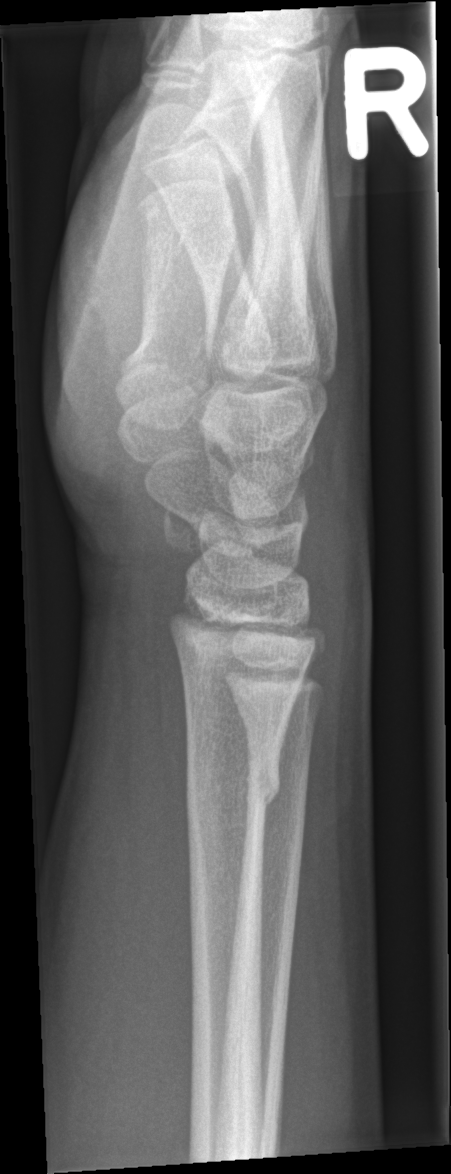

Lat projection, Rt plain radiograph of the wrist, pediatric patient (male, age 11.5), image size 451x1174
Fracture: 184 757 283 823
AO/OTA: 23r-M/2.1